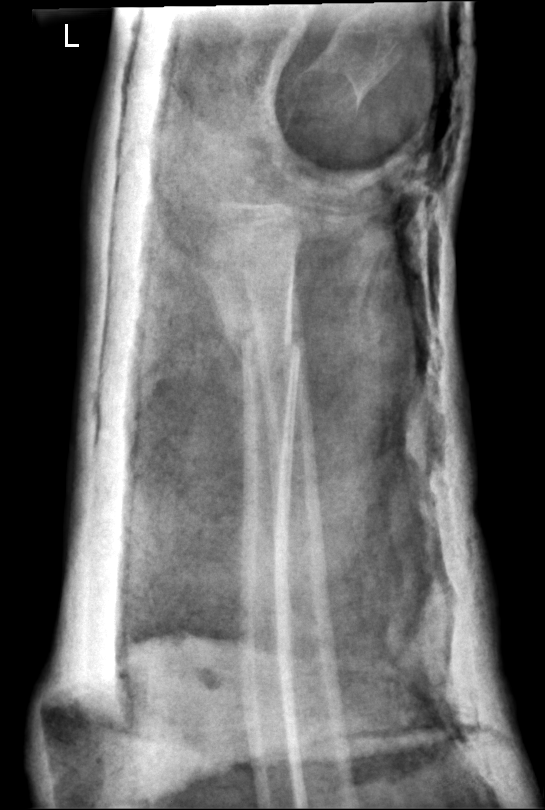

Lt plain radiograph of the wrist; lat; image width 78.5 mm —
# pixel coordinates, top-left origin, xyxy
fracture: 1 @ (left=220, top=308, right=305, bottom=368)